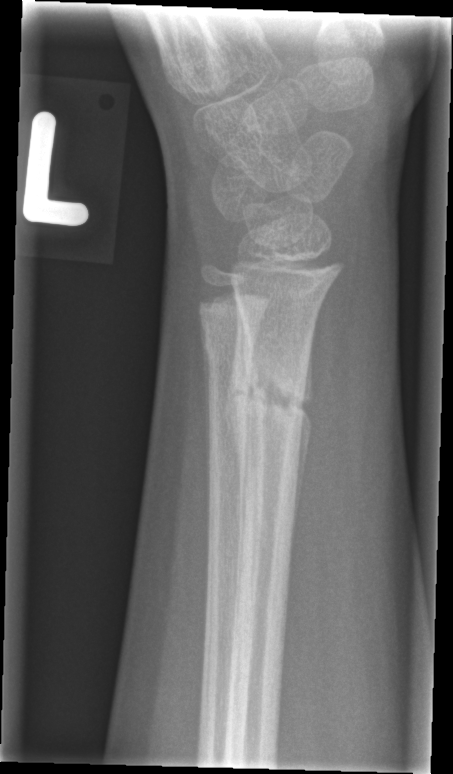

Lateral, L wrist radiograph, 6.4-year-old girl, 65.2 mm image width, 453x774 —
Findings: Periosteal reaction — (left=225, top=294, right=257, bottom=630); (left=292, top=339, right=314, bottom=554); (left=200, top=311, right=213, bottom=534). Fractures — (left=226, top=325, right=313, bottom=463) (left=192, top=300, right=260, bottom=377). Decreased bone density (osteopenia).